AP view · R wrist X-ray · Siemens 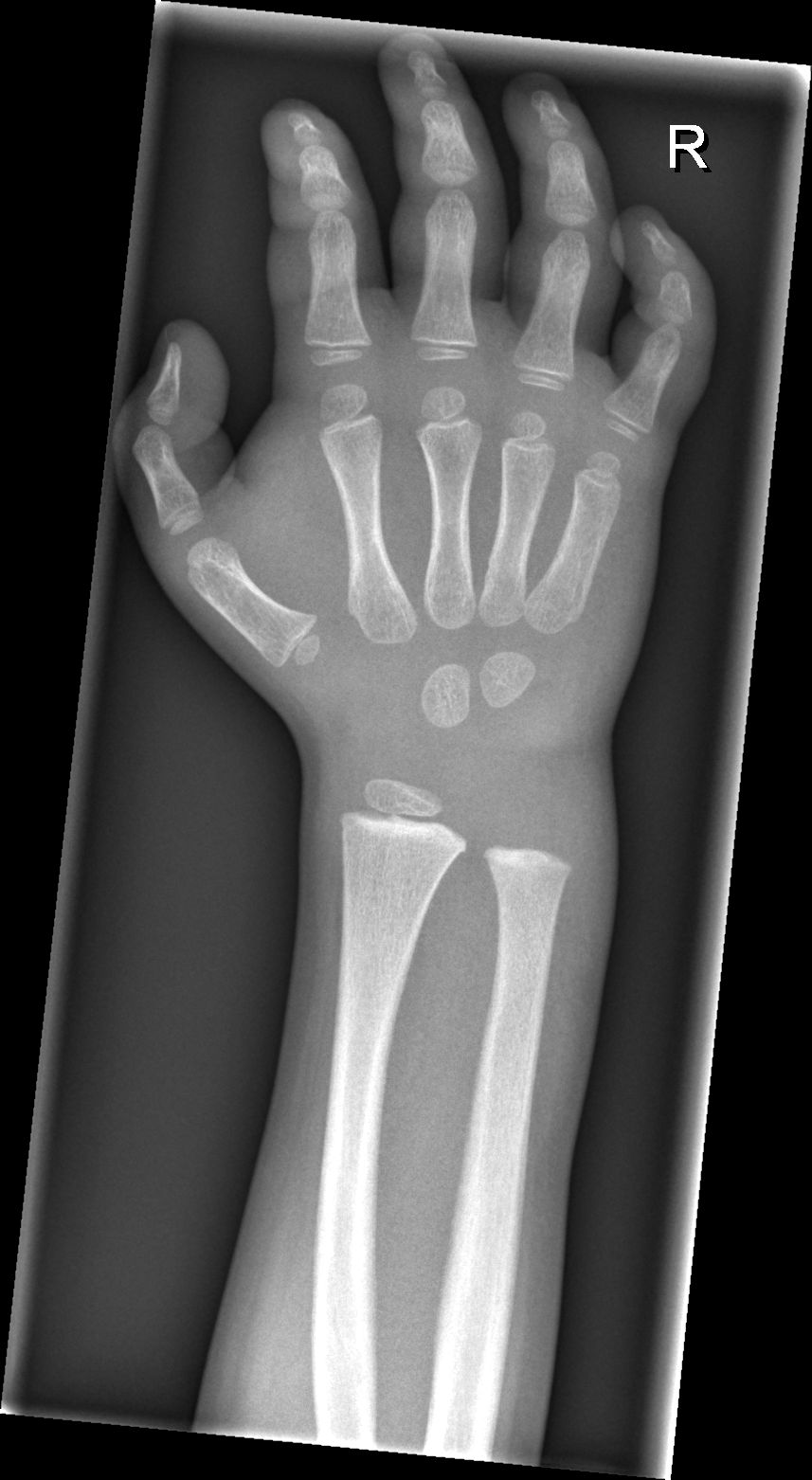   fracture: none labeled